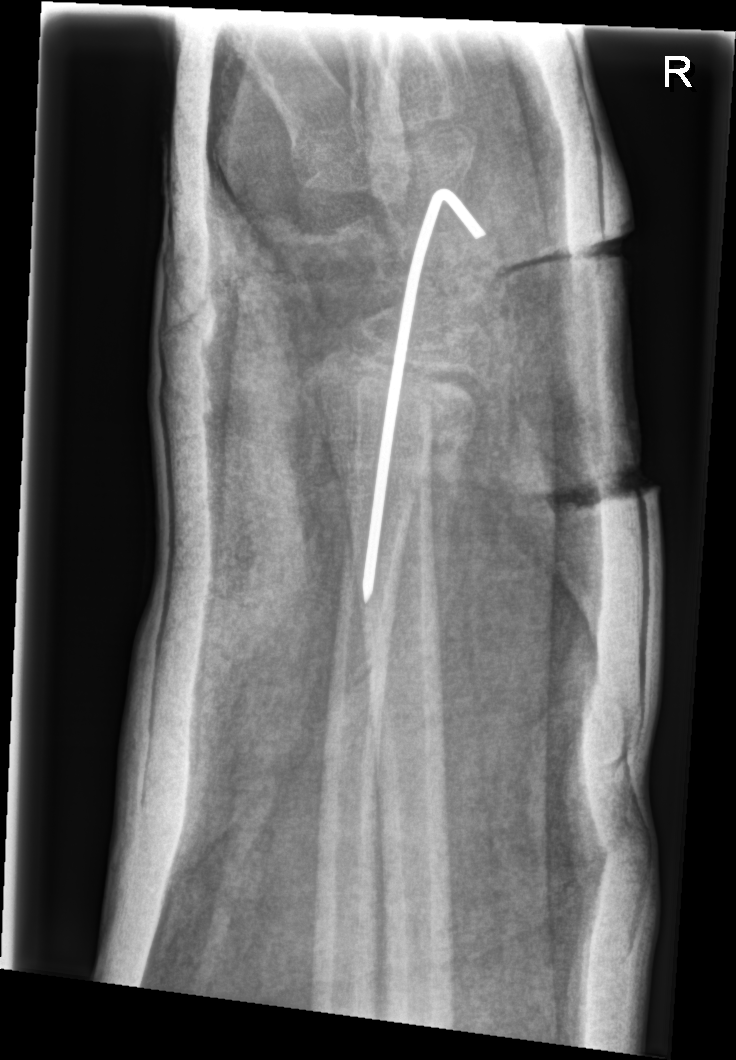
R wrist XR; lateral view; 10.3-year-old female; in cast —
* Bounding boxes in image-pixel xyxy.
* Fracture identified at (left=303, top=333, right=482, bottom=515).
* Hardware identified at (left=362, top=188, right=487, bottom=604).
* AO code 23r-E/2.1; 23u-M/2.1.